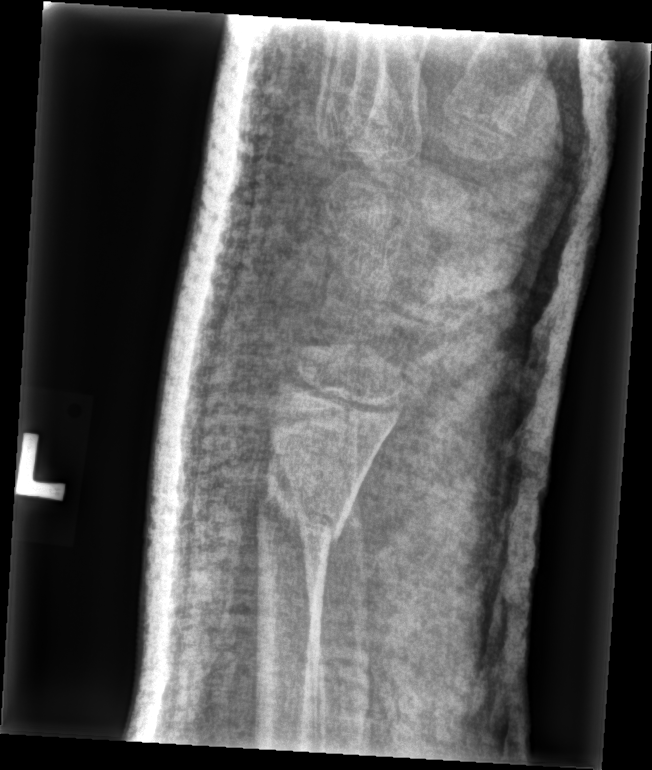
Lat projection · Lt wrist XR · cast in situ —
FINDINGS: Fx — (left=263, top=484, right=350, bottom=547).